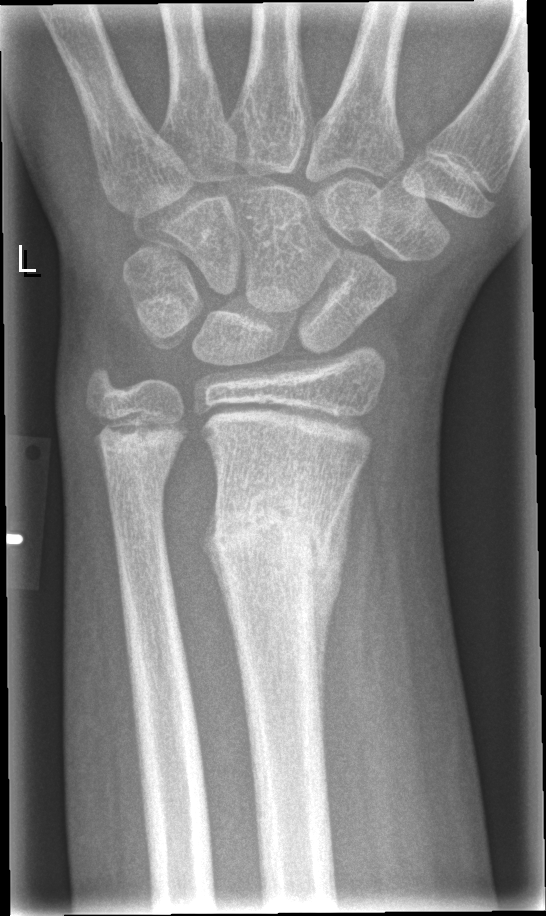

Left wrist XR, AP, 11.6y M, follow-up study —
fracture: 203,482,347,633 | 91,406,189,456
periostealreaction: 2 @ 308,469,358,766
  198,493,240,670
ao: 23r-M/3.1; 23u-E/2.1